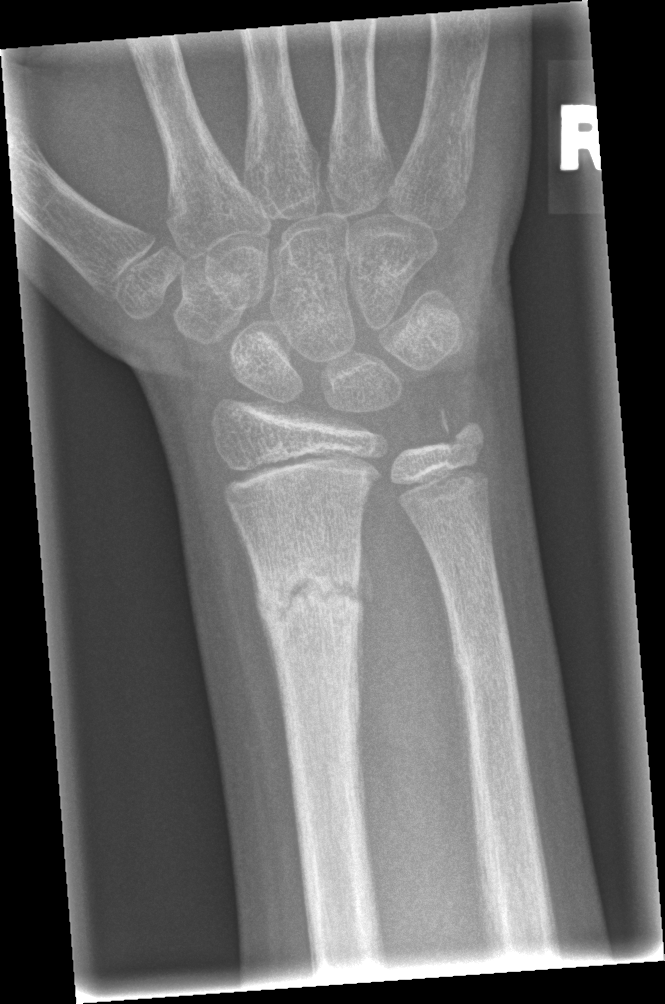
Right wrist XR | posteroanterior | female, 10 yo | subsequent exam —
(boxes as x1,y1,x2,y2 (top-left / bottom-right, pixel units))
fracture: 3 @ [x1=252, y1=553, x2=369, y2=645] [x1=443, y1=617, x2=517, y2=682] [x1=432, y1=400, x2=487, y2=456]
periosteal new bone: [x1=439, y1=585, x2=474, y2=797]; [x1=357, y1=520, x2=372, y2=736]